Lateral · Rt plain radiograph of the wrist —

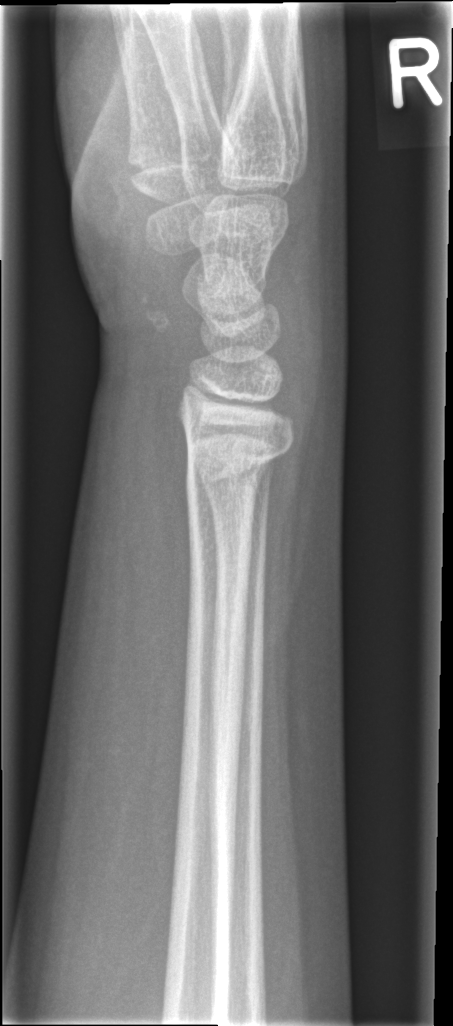

FINDINGS: Fracture classified AO/OTA 23r-M/3.1; 23u-E/7. Bone fracture: (left=182, top=423, right=295, bottom=497).